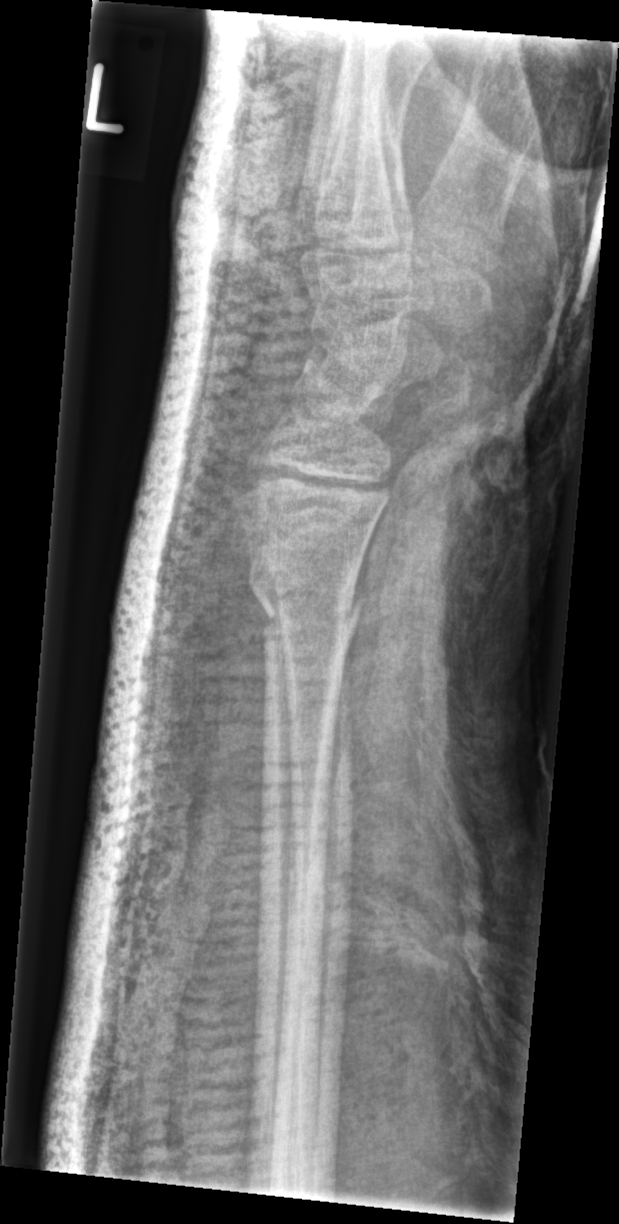

Lat view; L wrist radiograph; follow-up; in cast —
• AO code 23r-M/3.1; 23u-M/2.1.
• Fracture — 243 550 366 645.